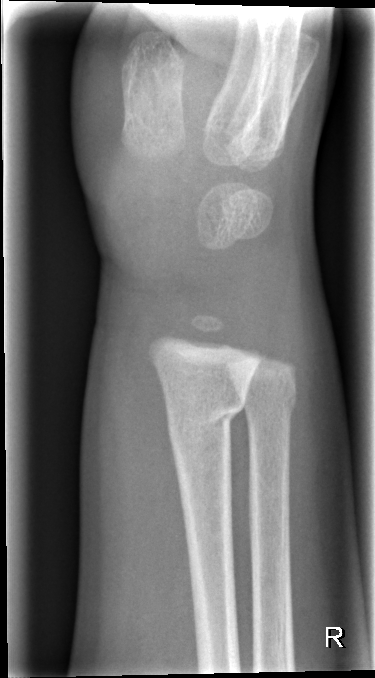
R wrist XR | oblique projection | 2.6y M | acquired on Siemens | image width 54.0 mm.
(boxes as x1,y1,x2,y2 (top-left / bottom-right, pixel units))
bone fracture = 2 @ (left=165, top=388, right=249, bottom=447); (left=240, top=383, right=299, bottom=419)